Lt plain radiograph of the wrist | lat view | 9.4-year-old girl | 62.2 mm image width
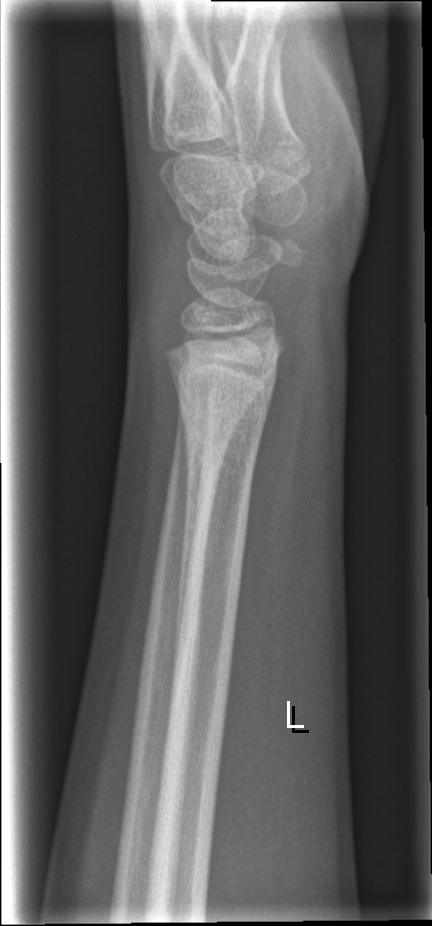 * Bone fracture identified at [x1=166, y1=327, x2=289, y2=496].